Lat projection | Rt wrist plain film | Siemens | 590 by 956 pixels. 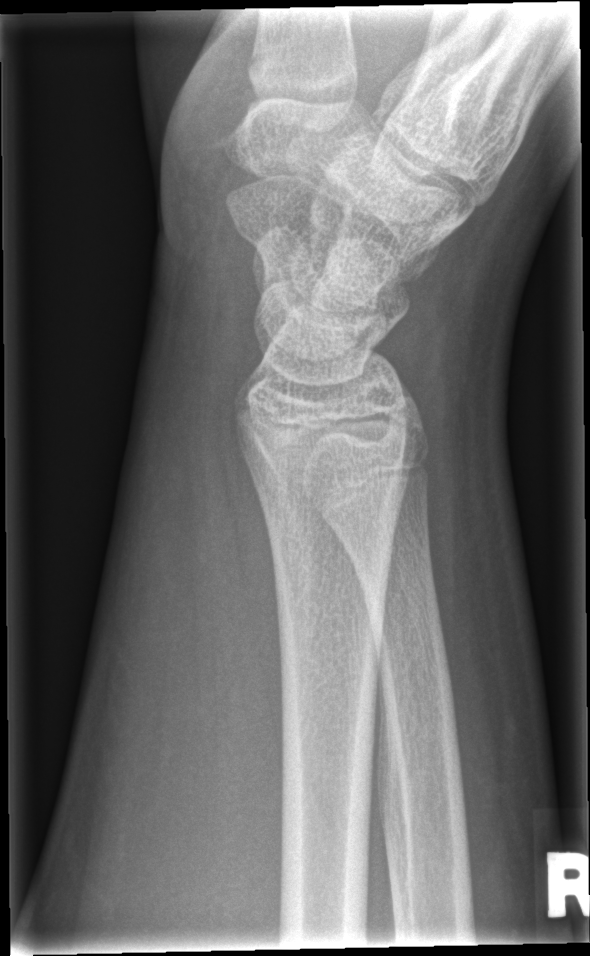

fracture: none labeled